Frontal; L plain radiograph of the wrist; detector: Siemens; image width 62.2 mm

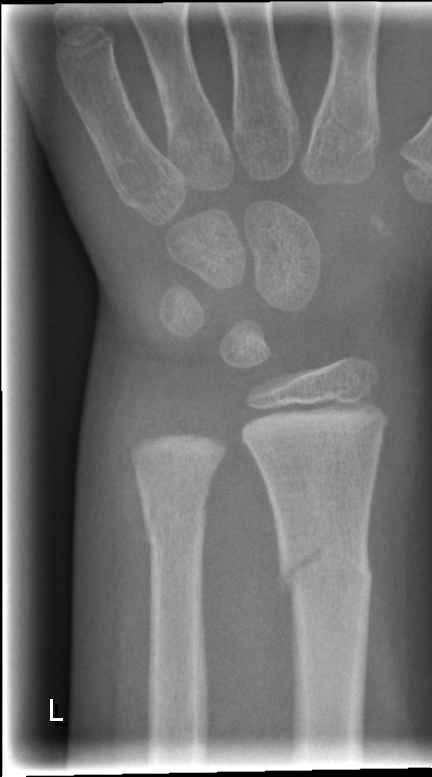
  fracture: bbox(277, 537, 380, 608) bbox(138, 487, 213, 551)
  ao: 23-M/3.1